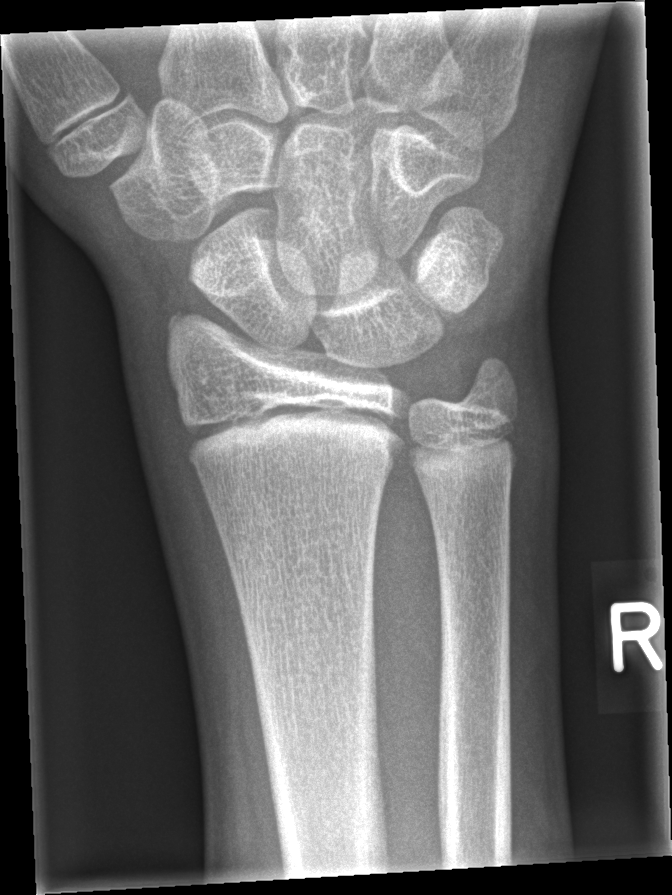
Posteroanterior · right wrist XR · boy, 13.3 yo · index exam.
AO classification: 72B(c)
fracture: present but not clearly seen in this view